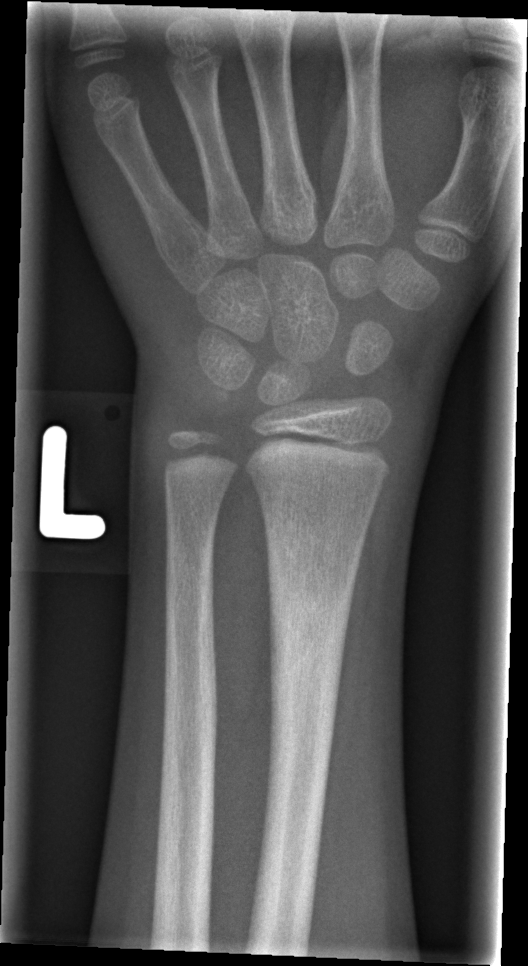

L pediatric wrist radiograph | PA/AP projection
Bone fracture: 1 @ bbox(262, 552, 359, 691)